Lateral · right wrist X-ray · age 12.2 y, female · 447 by 1146 pixels:
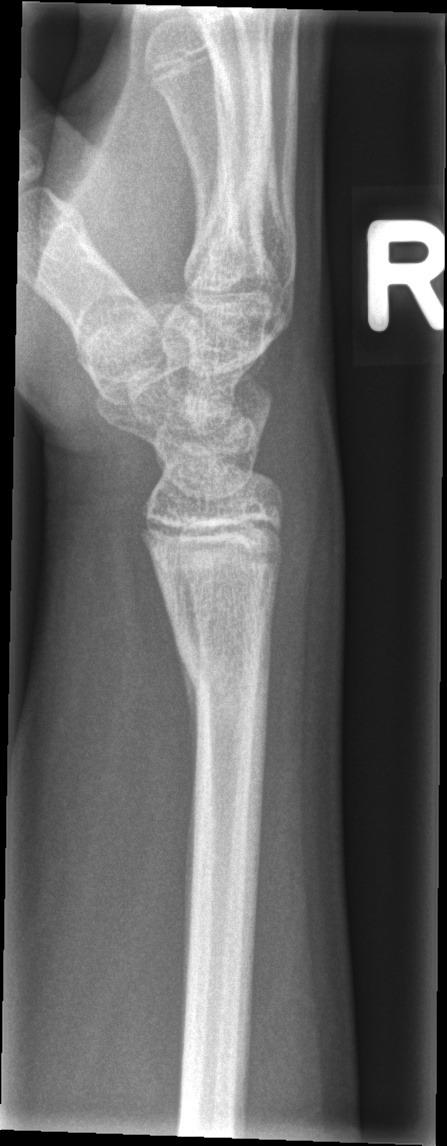
Pixel coordinates, top-left origin, xyxy.
Fracture — (left=169, top=637, right=275, bottom=728).
Fracture classified AO/OTA 23r-M/2.1.